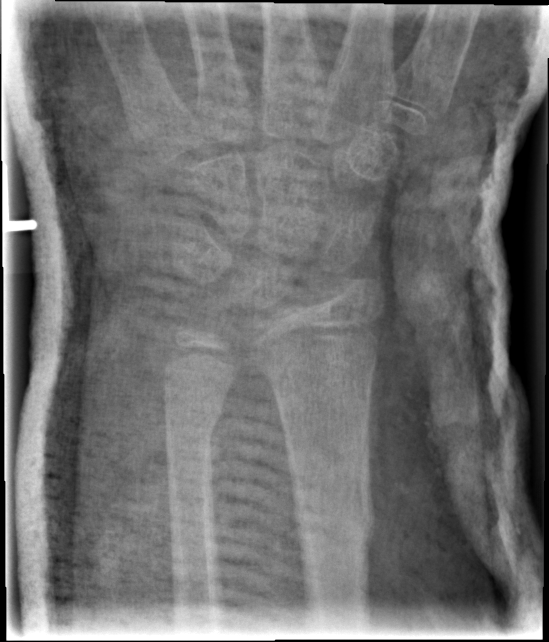
L wrist plain film · frontal · girl, 8.3 yo · subsequent exam · cast present · image size 549x642 —
(pixel coordinates, top-left origin, xyxy)
bone fracture = (left=288, top=491, right=378, bottom=556); (left=160, top=398, right=226, bottom=449)